Posteroanterior projection · left wrist radiograph · in cast
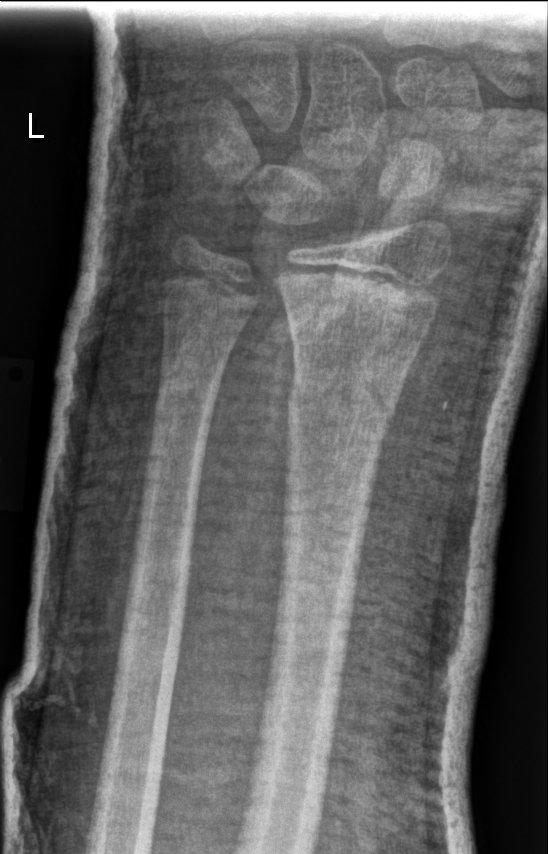
- Fracture — (left=280, top=370, right=403, bottom=439).